Left wrist plain film; lateral projection; cast in situ; detector: Siemens; 64.2 mm image width:
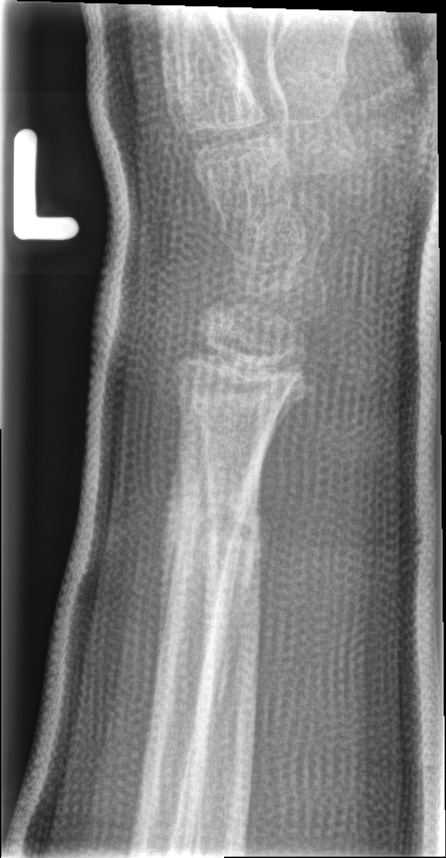
{"periostealreaction": "1 @ bbox(158, 412, 186, 673)", "fracture": "1 @ bbox(161, 463, 256, 581)"}